Lat, left wrist X-ray, 13.3y M
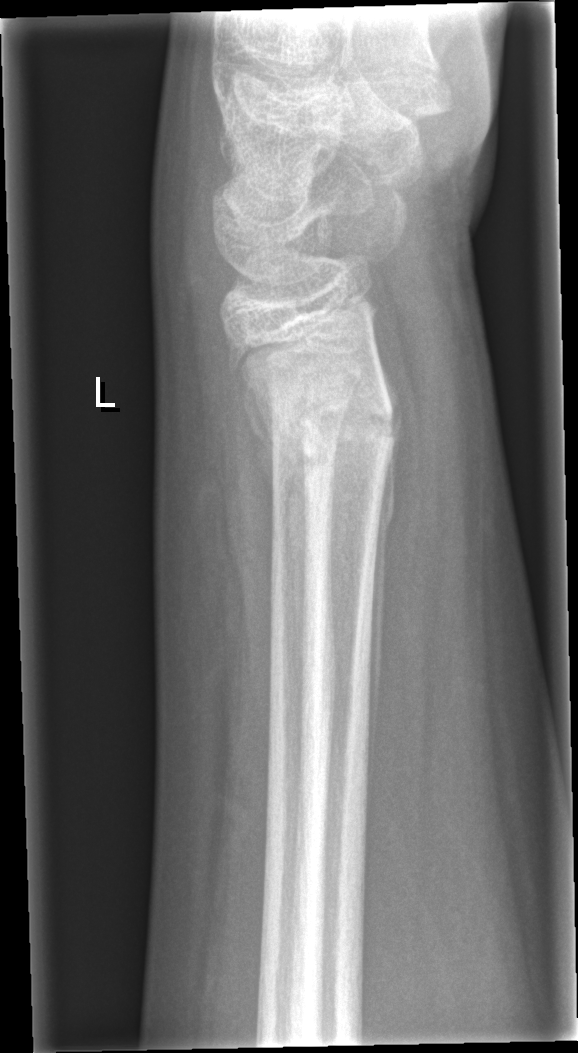

(coordinates are [x1, y1, x2, y2] in image pixels)
Q: Bone density?
A: Osteopenia
Q: Is there periosteal reaction?
A: Two periosteal reaction at 243,375,312,669 | 366,355,406,826
Q: AO code?
A: AO code 23r-M/3.1; 23u-E/7
Q: Locate any fractures.
A: One bone fracture at 242,366,403,488